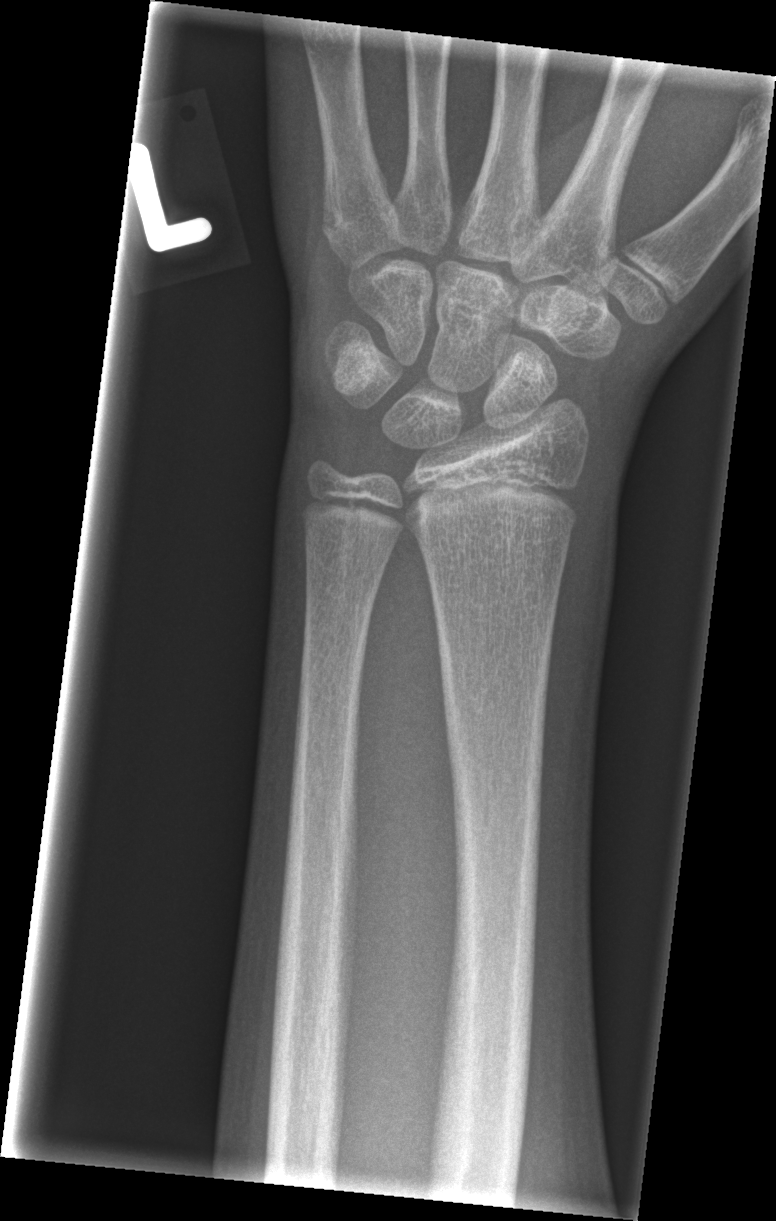
AP view | L wrist X-ray
FINDINGS — No fracture annotation.